Frontal view, right wrist radiograph, 5.9-year-old male, cast present, 555 by 848 pixels —

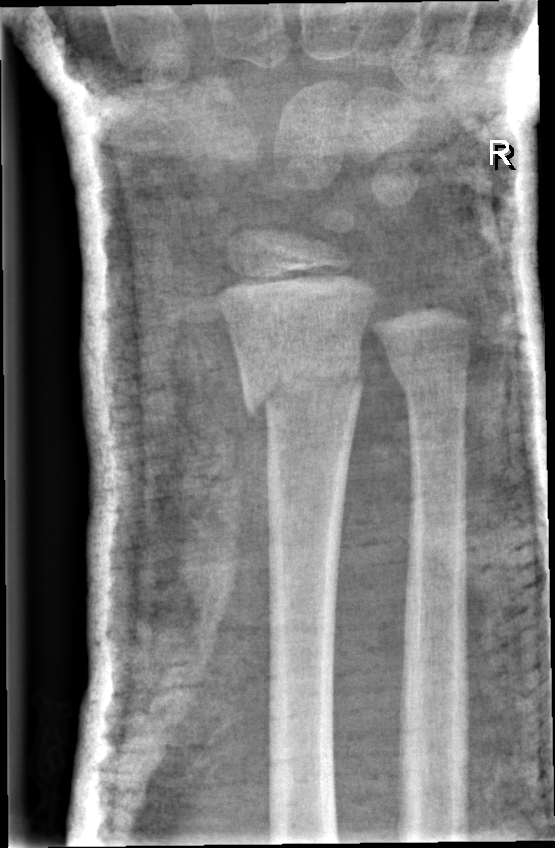

Fracture classified AO/OTA 23r-M/3.1; 23u-M/2.1.
Fx identified at 235 343 368 422; 380 342 474 403.